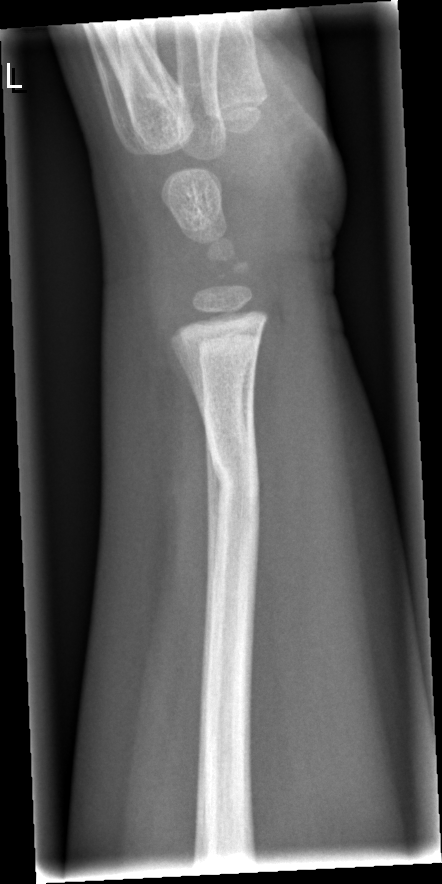

Left wrist radiograph | lat projection.
Coordinates are [x1, y1, x2, y2] in image pixels. Bone fracture — 202 429 264 530.